Right wrist plain film; lateral view; age 13.2 y, female; index exam; acquired on Siemens; 353 by 976 pixels: 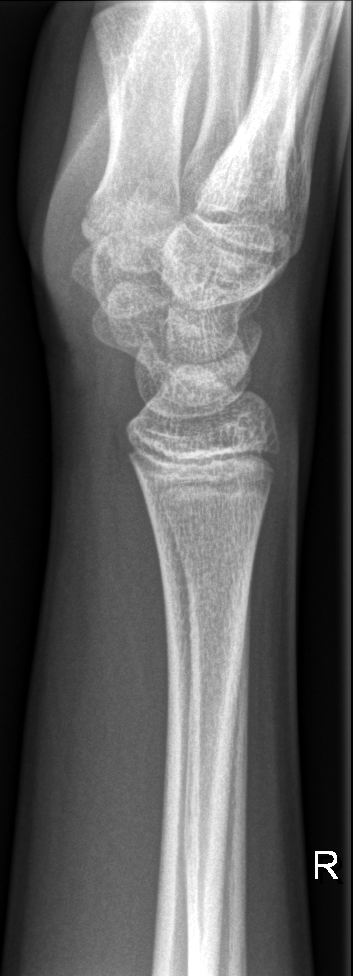 FINDINGS — No fracture annotation.